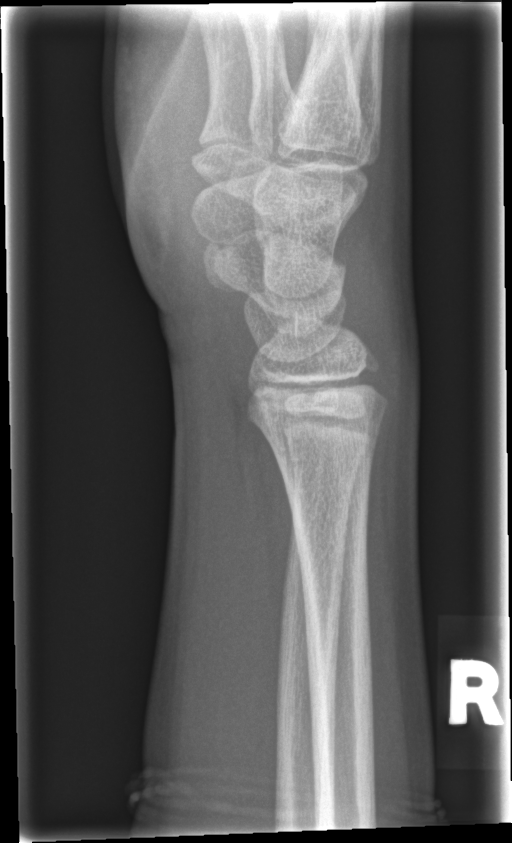
Lateral view, right wrist plain film, presentation radiograph.
FINDINGS — No fracture annotation.